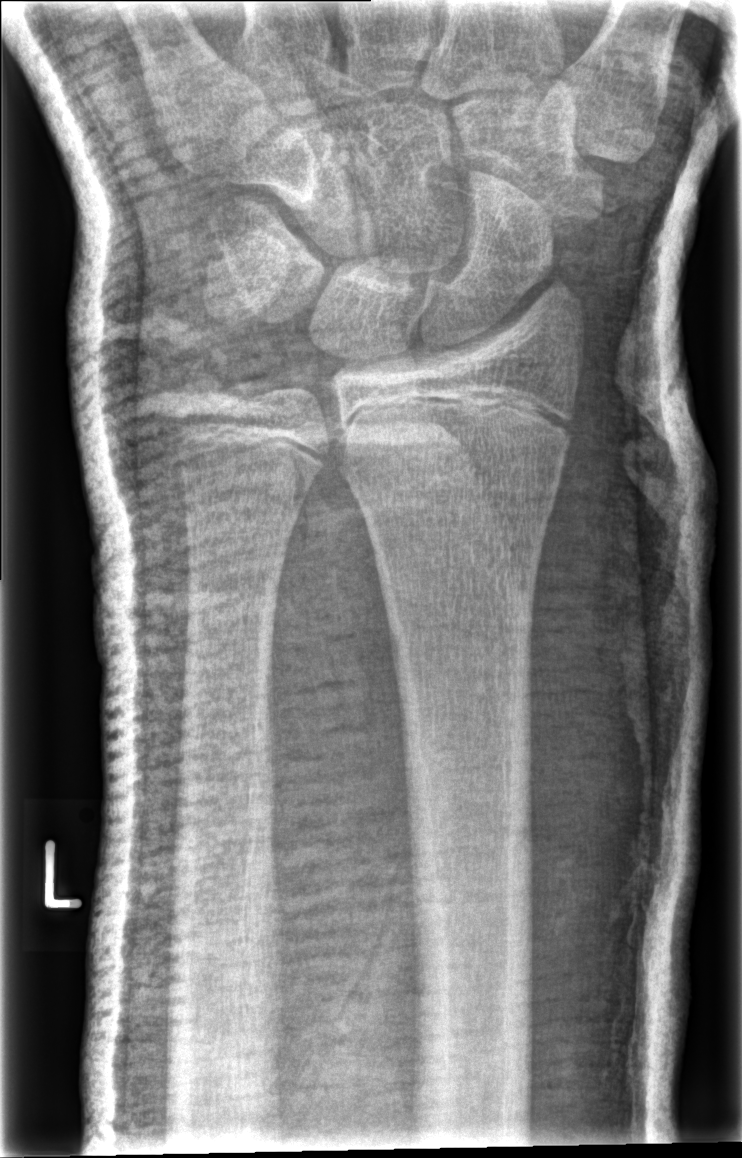 PA projection | L wrist XR | male, 14.6 yo | follow-up study | imaged through cast | Siemens:
Findings: Fracture — bbox(338, 381, 576, 511).